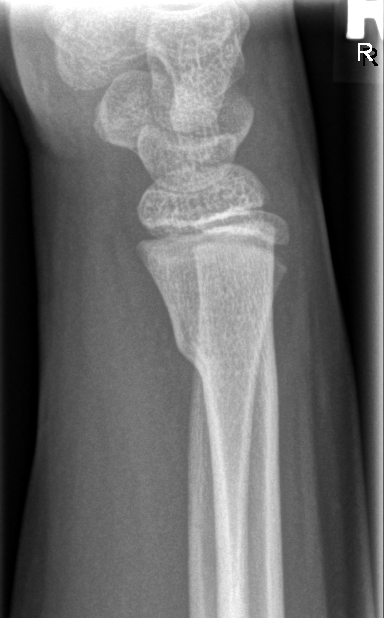
Lateral view; Rt pediatric wrist radiograph.
* Pixel coordinates, top-left origin, xyxy.
* One bone fracture at bbox(168, 311, 281, 397).
* AO code 23r-M/2.1.